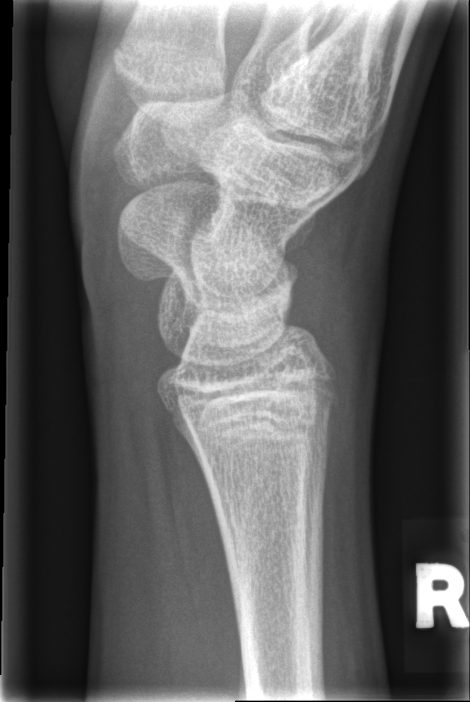 R wrist plain film; lateral; initial study; detector: Siemens; 470x702.
Findings: Fracture classified AO/OTA 23r-E/7. Fracture present but not clearly seen in this view.